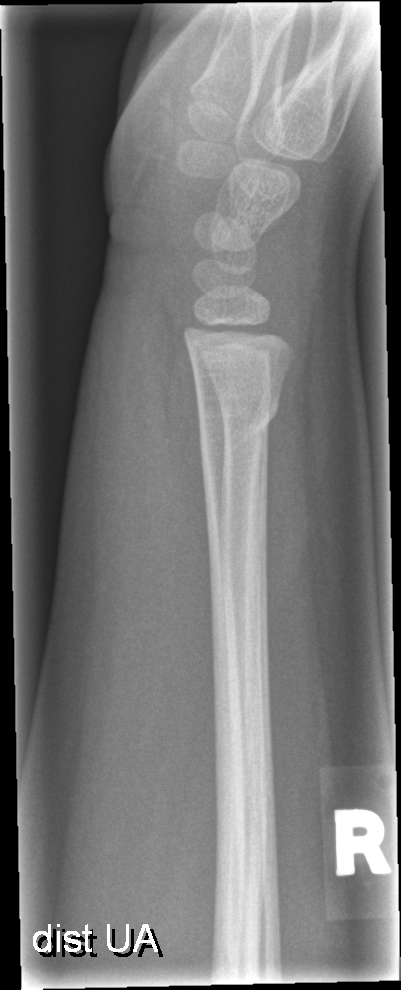

Lateral; right plain radiograph of the wrist; girl, 5.7 yo
FINDINGS: (bounding boxes in image-pixel xyxy) Fracture: <194,387>-<286,463>. AO/OTA classification: 23r-M/2.1.